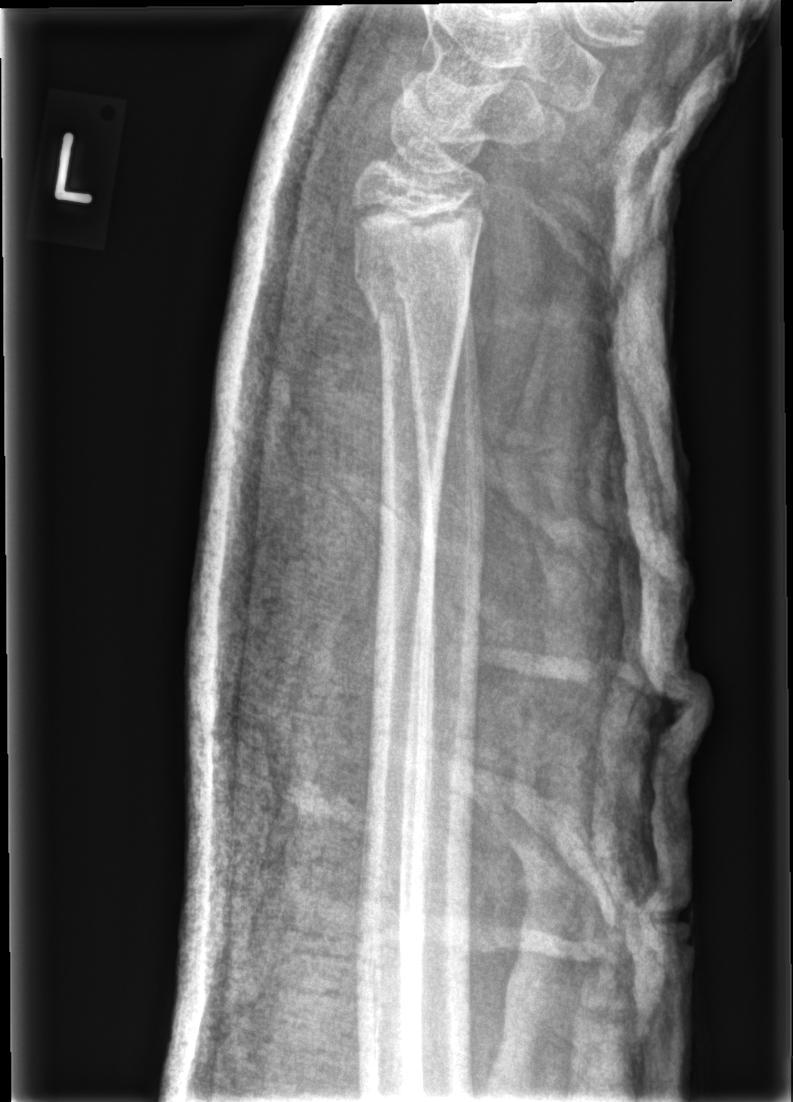 Lat; L plain radiograph of the wrist.
Q: AO code?
A: AO code 23-M/2.1
Q: Locate any fractures.
A: Fracture — 350,250,476,357